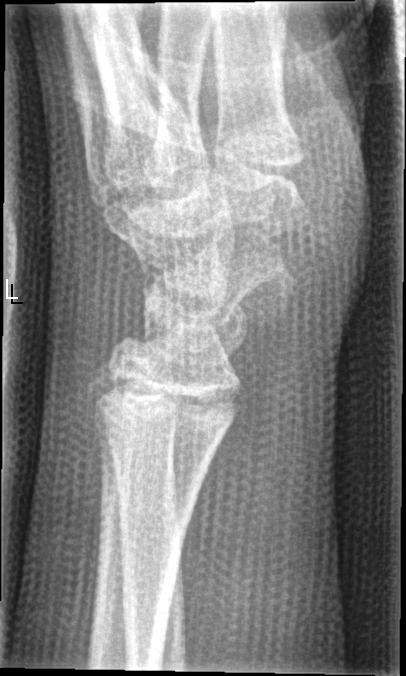

Lateral projection · left wrist X-ray · pediatric patient (girl, age 10.9) · imaged through cast:
FINDINGS — (boxes as x1,y1,x2,y2 (top-left / bottom-right, pixel units)) Fracture classified AO/OTA 23r-E/2.1. Fx — 82 364 248 449.